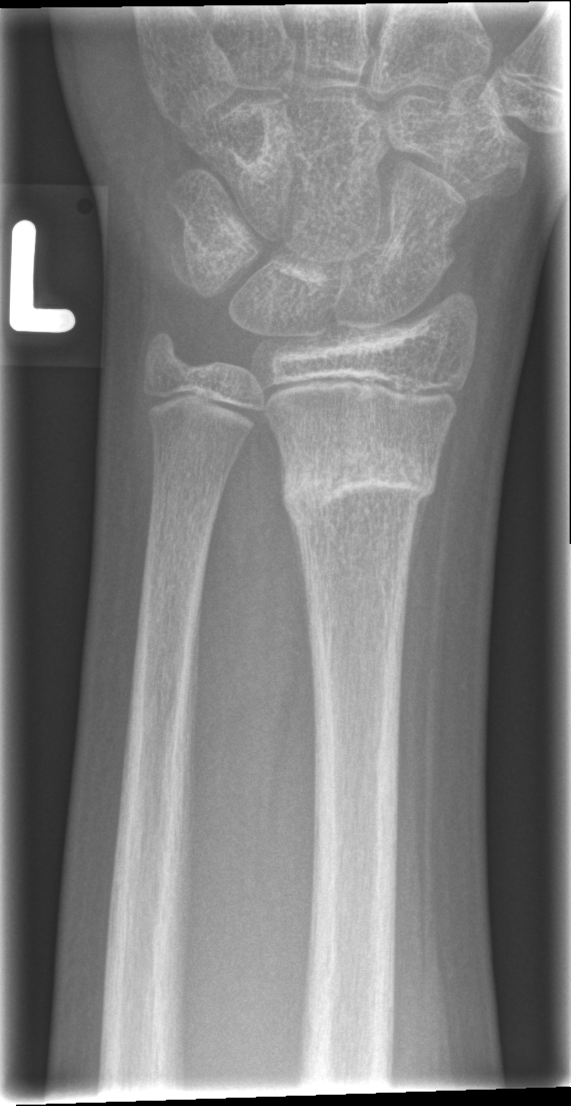

AP projection | left wrist XR | image 82.2 mm wide:
FINDINGS: One periosteal new bone at 406 490 433 595. Fracture — 276 434 442 532. Reduced bone mineral density.